PA projection · L wrist XR · in cast — 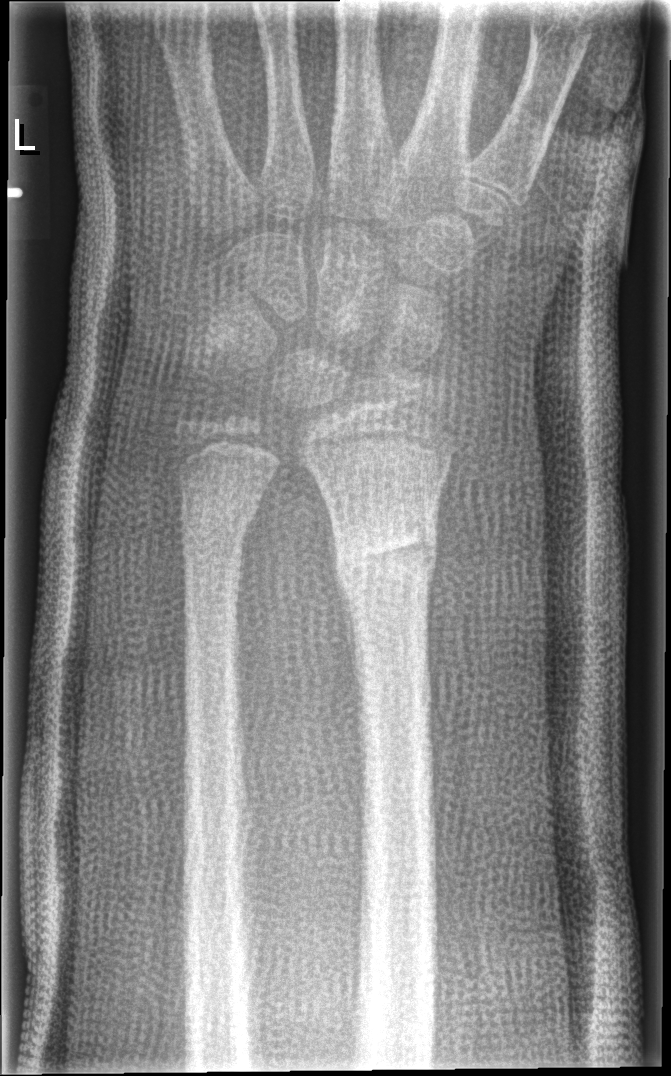

* Periosteal reaction: [323, 499, 362, 703].
* Fx: [326, 494, 445, 615], [175, 478, 264, 562].
* AO code 23-M/2.1.